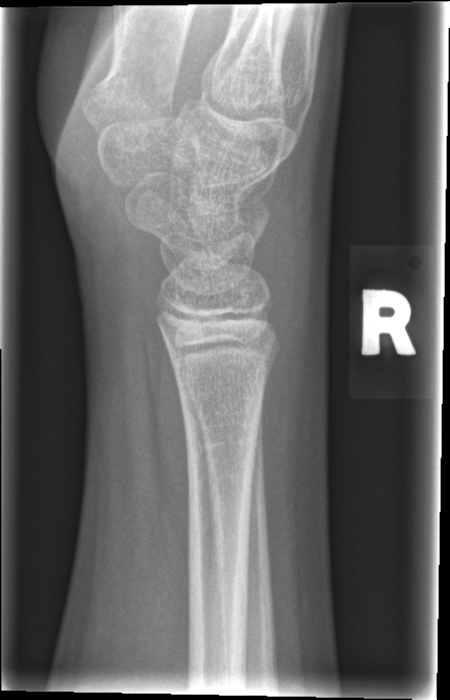 Lat · right wrist X-ray · index exam · image 64.8 mm wide · 450 by 700 pixels:
* Fx: (left=164, top=336, right=287, bottom=391).